Lateral projection | L wrist plain film | 12.8y M | initial study — 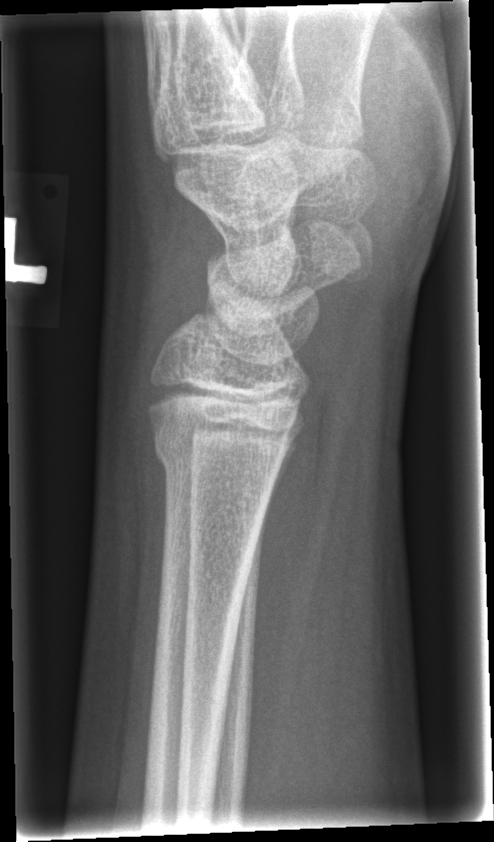

{"_coords": "bounding boxes in image-pixel xyxy", "fracture": "1 @ bbox(148, 428, 290, 493)", "ao": "23r-M/2.1"}